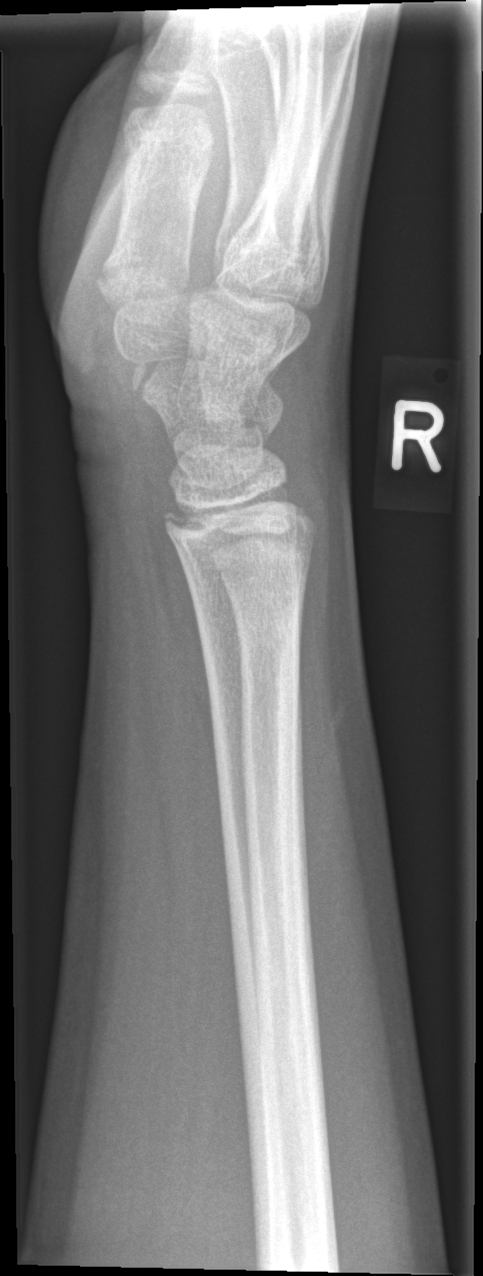

Lateral view · right wrist X-ray · detector: Siemens · image size 483x1276 —
• Bone fracture: (159, 491, 321, 554).